L pediatric wrist radiograph | lat view | pediatric patient (female, age 9) | index exam | image width 68.1 mm
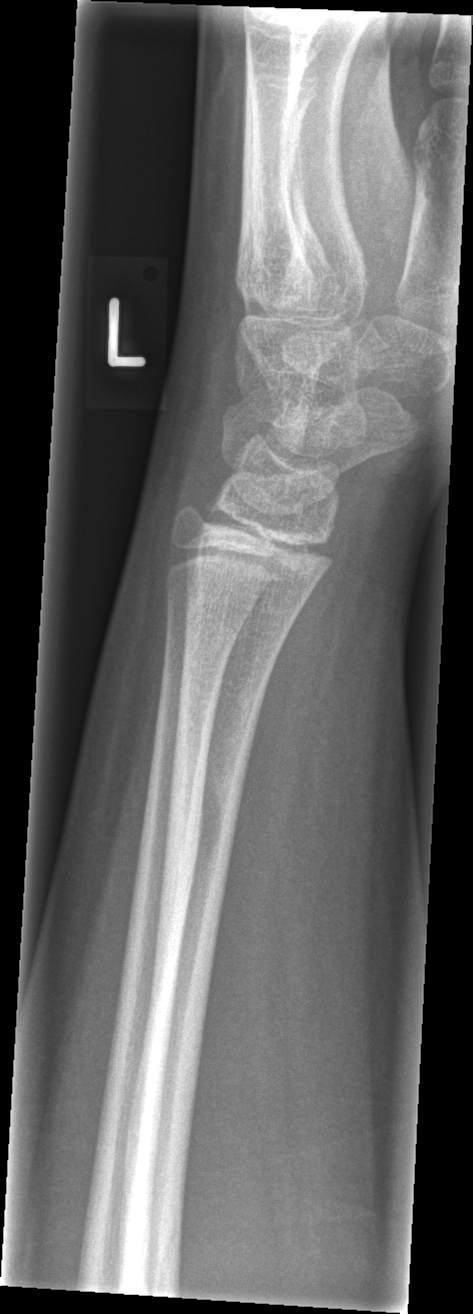

No fracture bounding box.